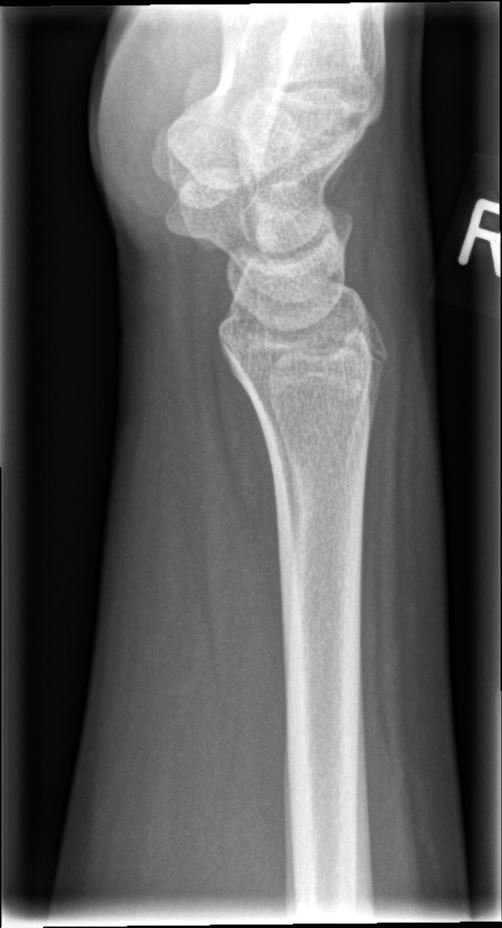
Lateral view, right wrist pediatric wrist radiograph, 502x928.
Fx: none.